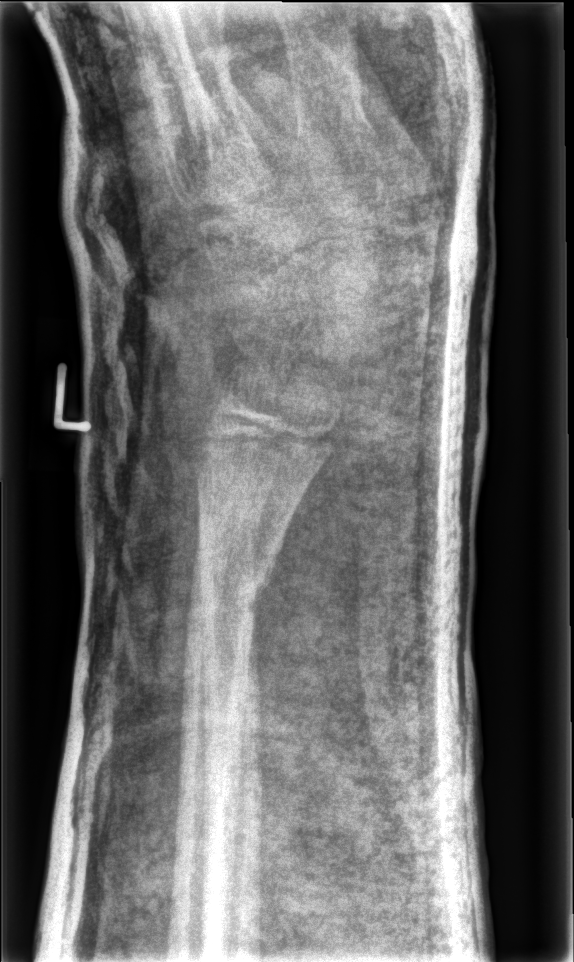 Lt wrist radiograph · lateral view · follow-up study · in cast · 574x962 —
(boxes as x1,y1,x2,y2 (top-left / bottom-right, pixel units))
fracture: bbox(182, 561, 282, 637)
AO/OTA: 23r-M/3.1; 23u-M/2.1